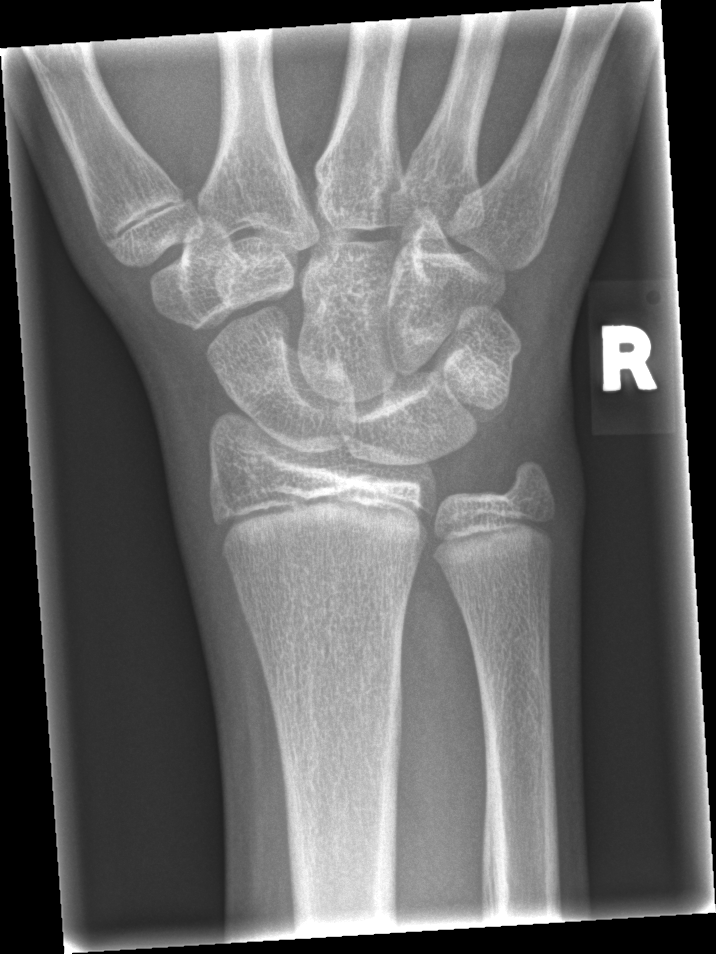

PA/AP | right wrist pediatric wrist radiograph | age 15.9 y, boy | presentation radiograph.
Q: Is there a fracture?
A: Fracture: none labeled